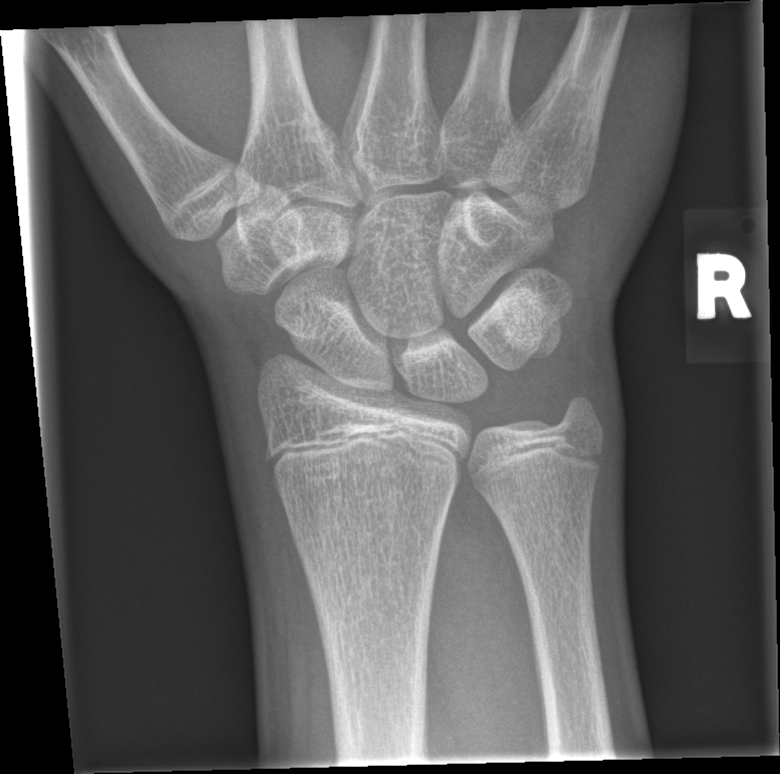 AP · right wrist radiograph · pediatric patient (boy, age 17.4) · presentation radiograph
• Fracture present, though not clearly seen in this view.